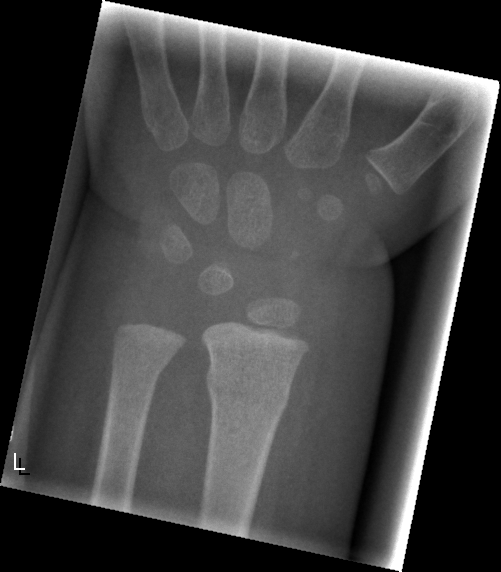 PA/AP projection | Lt plain radiograph of the wrist | age 2.2 y, male | image size 501x572
FINDINGS: (bounding boxes in image-pixel xyxy) AO code 23-M/2.1. Fracture identified at (203, 359, 293, 416) (105, 337, 176, 397).